Lt wrist XR · PA/AP · pediatric patient (boy, age 14.6) — 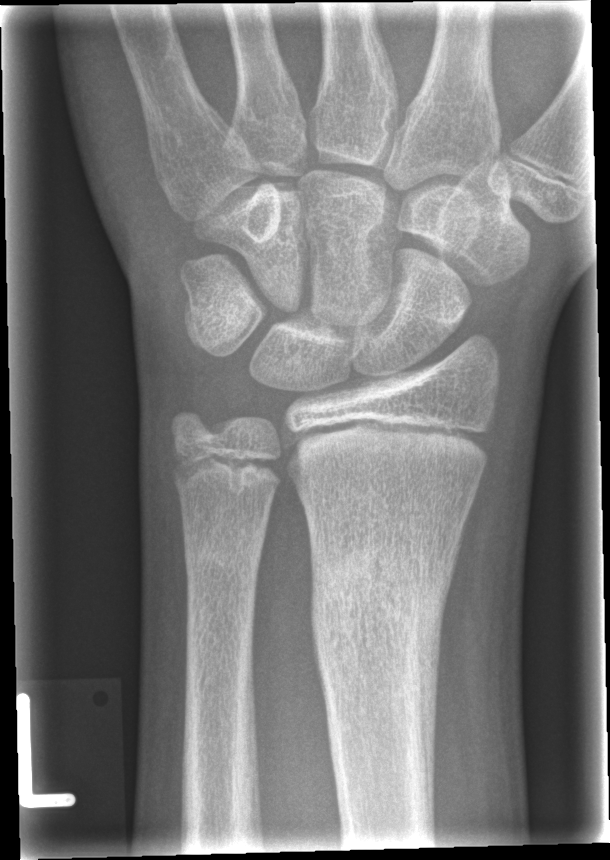
FINDINGS — (pixel coordinates, top-left origin, xyxy) Decreased bone density (osteopenia). Bone fracture identified at [307, 541, 453, 675], [179, 531, 266, 583], [164, 399, 228, 460].